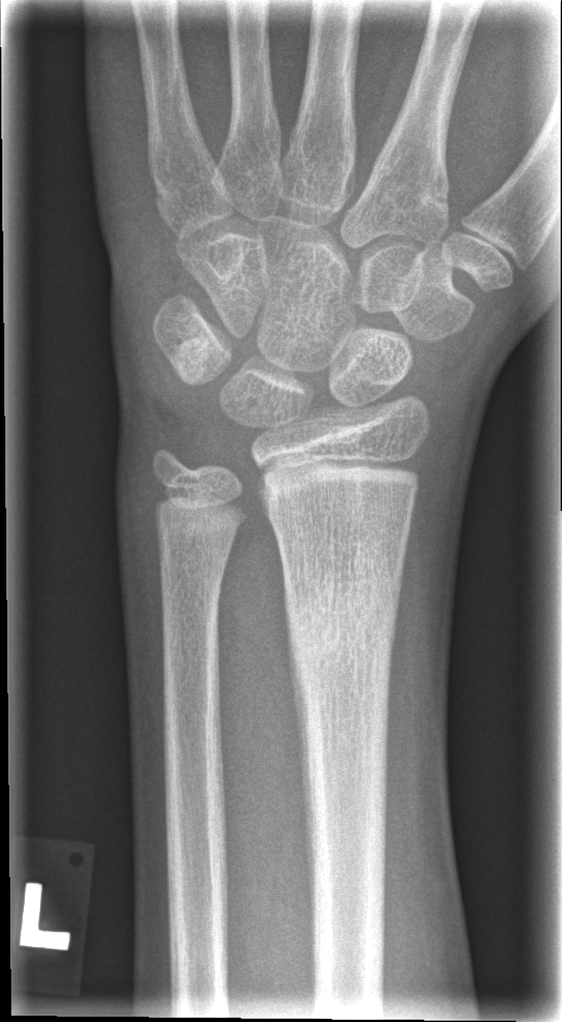
PA projection, Lt plain radiograph of the wrist, 12.7-year-old boy:
One fracture at 277 557 404 687.